Lat view | right wrist plain radiograph of the wrist | 6.3y F. 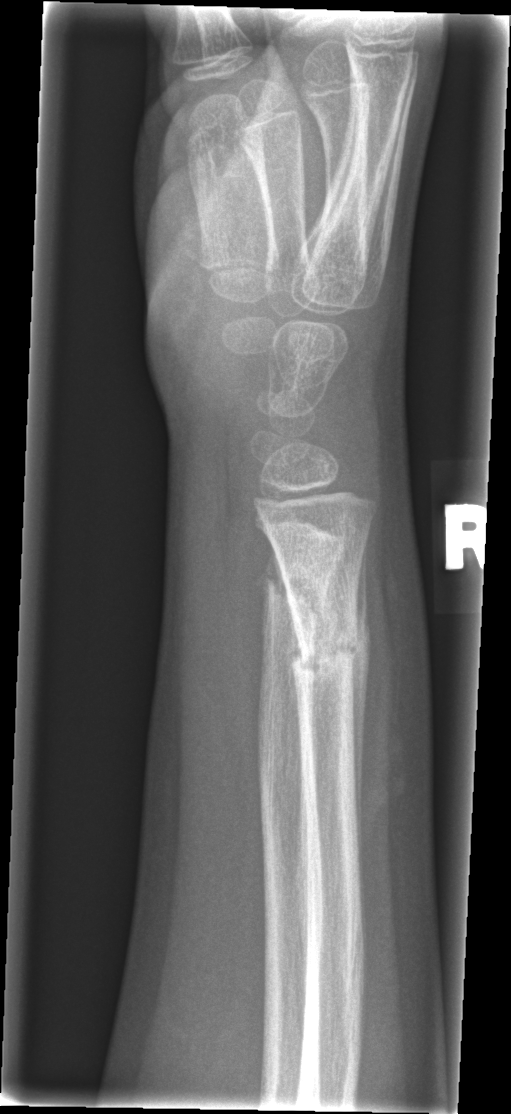
Pixel coordinates, top-left origin, xyxy. Osteopenic. Periosteal reaction — <350,526>-<371,867>. Bone fractures — <260,549>-<334,623>, <287,619>-<362,686>.